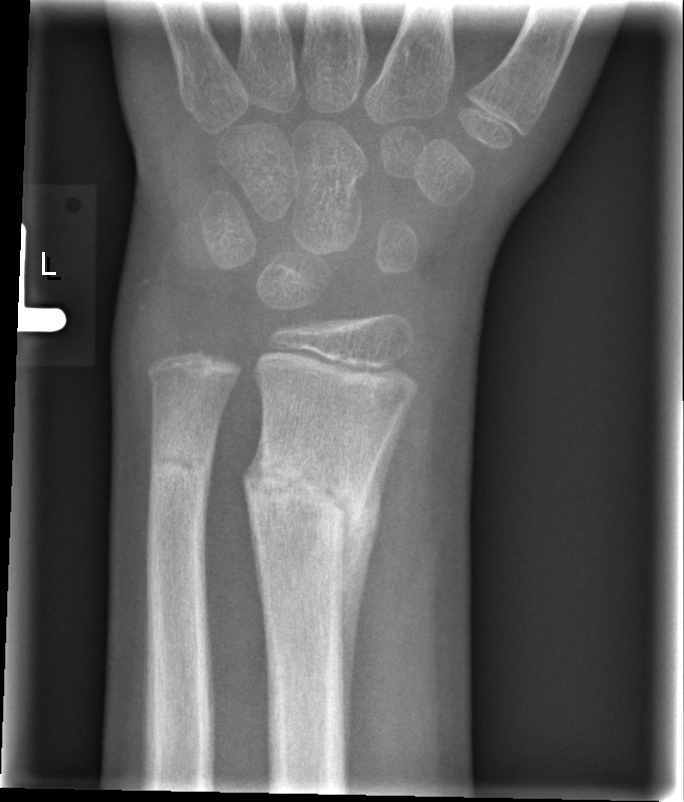 AP projection · left wrist plain film · 5.8-year-old male · 684 by 802 pixels —
Osteopenic. AO/OTA classification: 23-M/3.1. Two bone fractures at (left=240, top=438, right=384, bottom=576) (left=144, top=432, right=216, bottom=505). Periosteal new bone identified at (left=331, top=395, right=412, bottom=763).